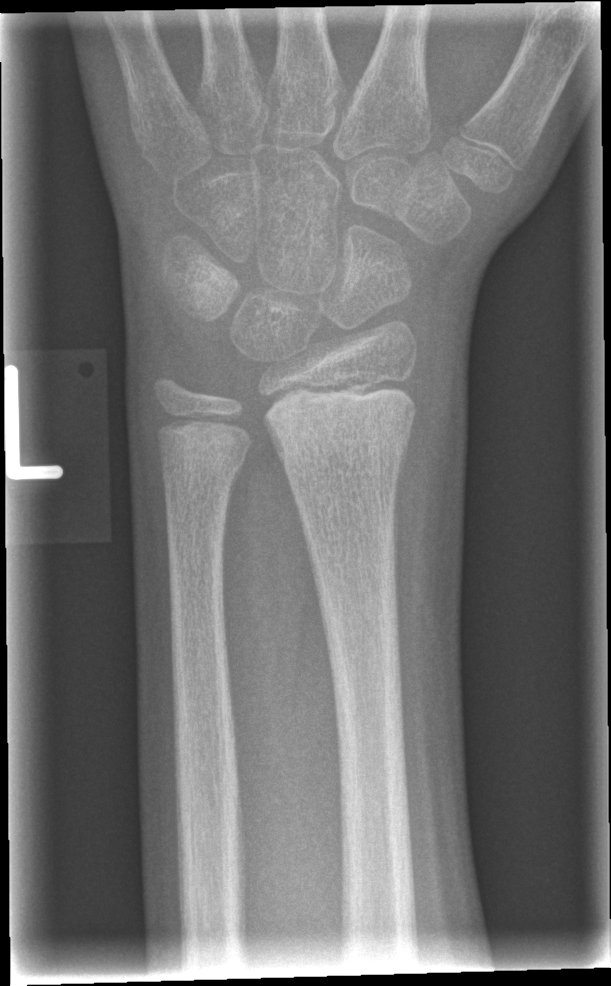
Left plain radiograph of the wrist | PA/AP projection | follow-up | image size 611x986:
{"osteopenia": "present", "fracture": "2 @ [x1=264, y1=386, x2=420, y2=480], [x1=157, y1=423, x2=249, y2=492]", "ao": "23-M/3.1"}